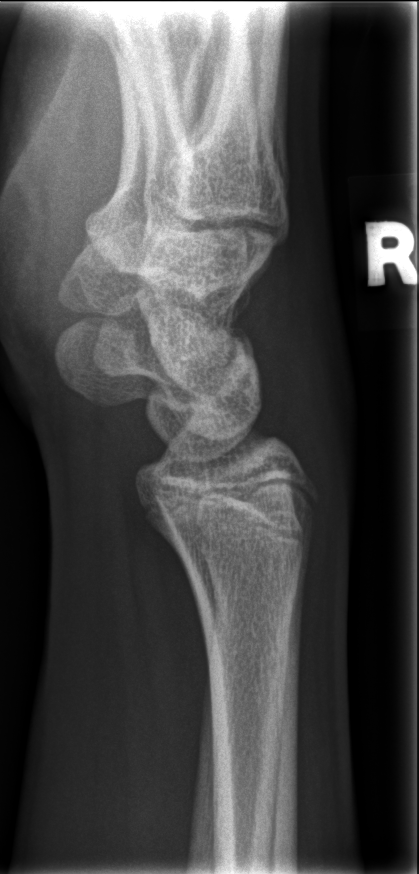
R wrist X-ray · lat · initial study:
- Fracture: none labeled.